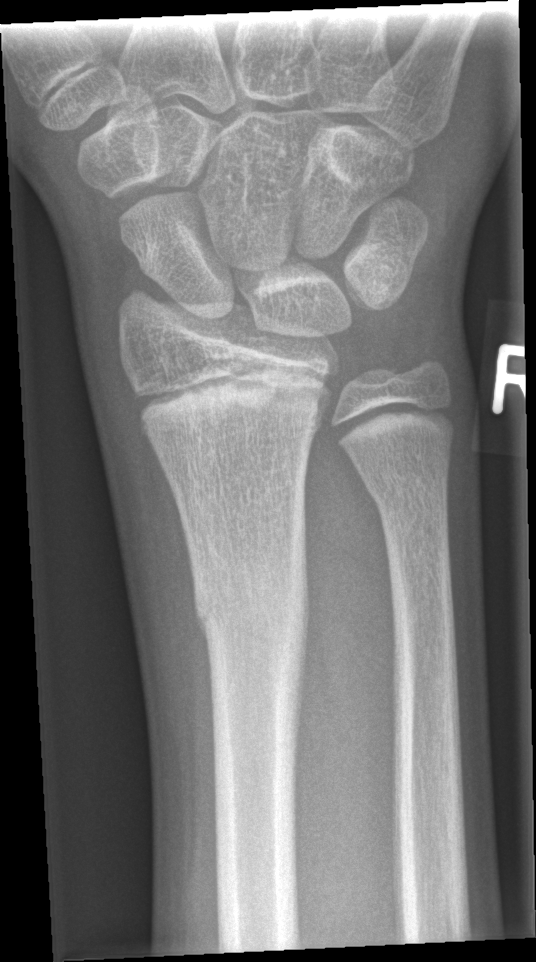
PA; right wrist X-ray; male, 13.3 yo:
Pixel coordinates, top-left origin, xyxy. Two fractures at [190, 555, 312, 739] [364, 474, 454, 535].